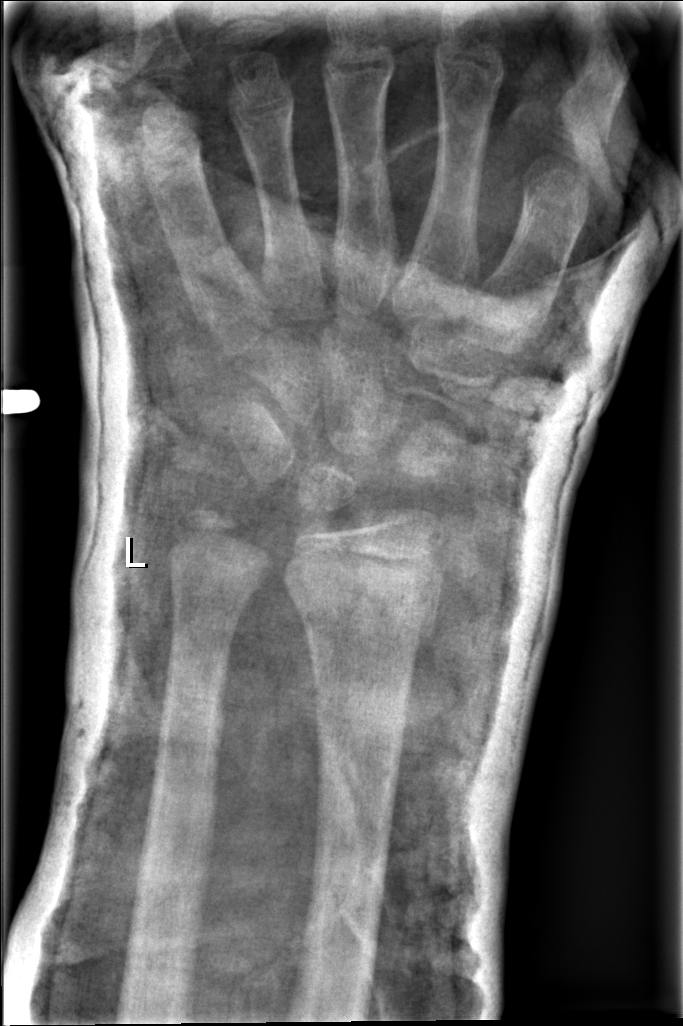

Left wrist radiograph | posteroanterior view | imaged through cast | image width 98.4 mm | 683 x 1026 px:
- Fracture identified at 289,567,445,638.
- AO/OTA classification: 23r-M/3.1.